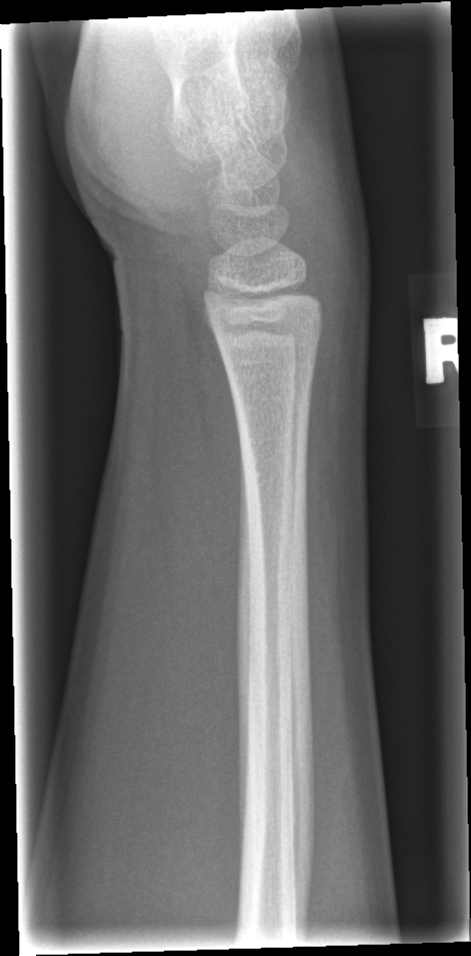
Lateral view, right wrist plain radiograph of the wrist.
FINDINGS: Fx: none.